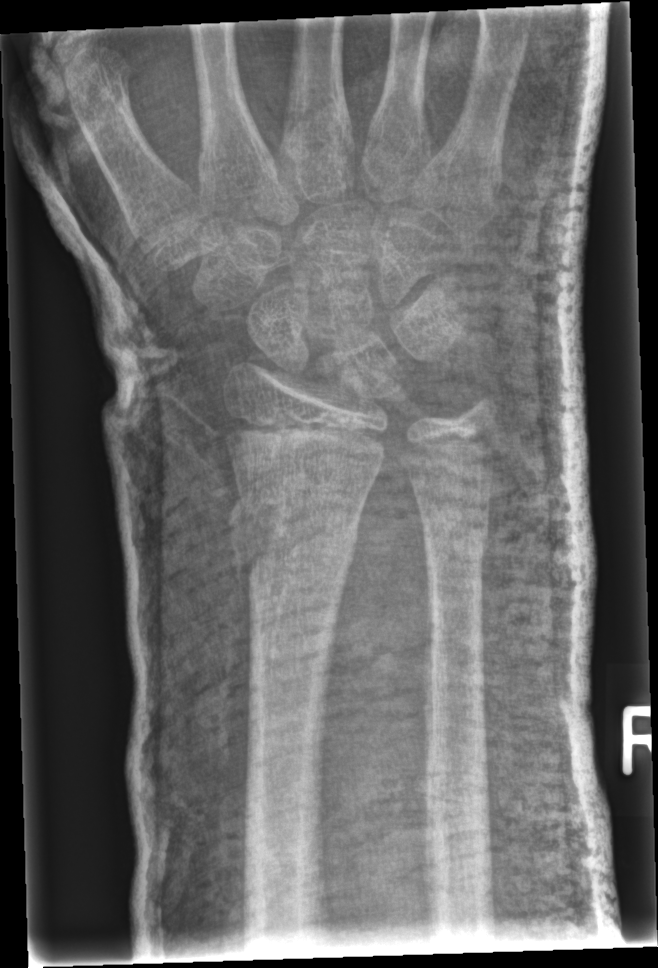
Posteroanterior view | right wrist radiograph | age 10.6 y, girl | cast present | image 94.8 mm wide.
- Boxes as x1,y1,x2,y2 (top-left / bottom-right, pixel units).
- AO code 23-M/2.1.
- Two fractures at bbox(226, 504, 363, 578) bbox(419, 522, 492, 580).